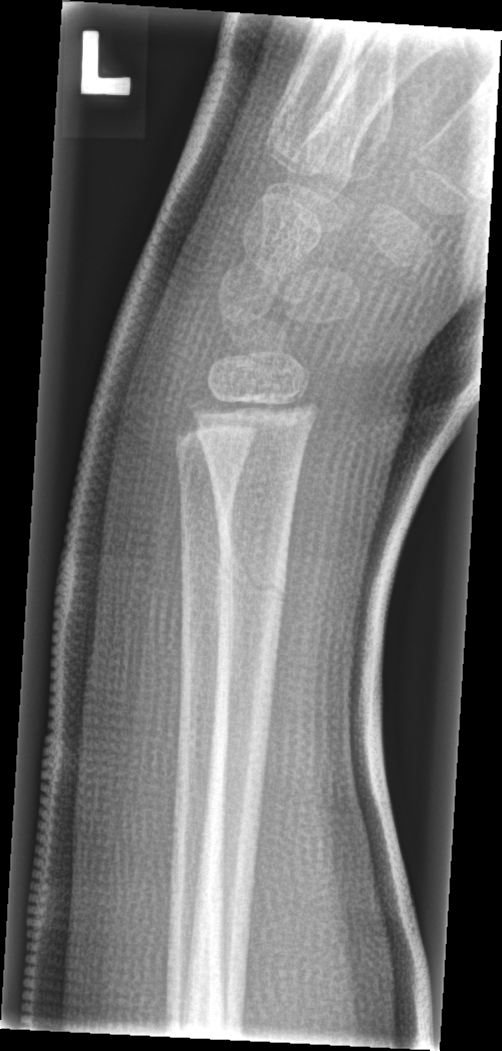

Lt plain radiograph of the wrist · lateral view · imaged through cast · 502 x 1051 px —
FINDINGS — Fx identified at [213, 540, 292, 612].